Left wrist plain film | lat view | age 12.8 y, male | image 88.0 mm wide:
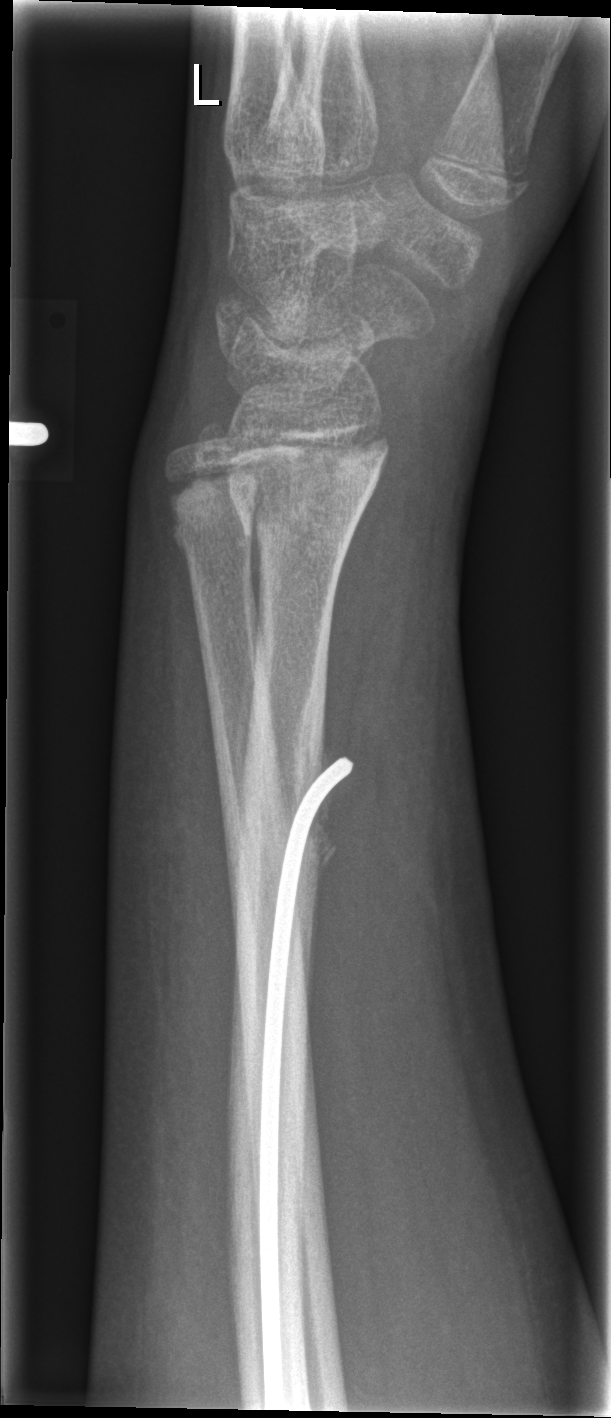
Bone fracture: 2 @ 232,415,393,557; 164,464,268,553
Osteopenia: present
Metal: 1 @ 255,750,355,1412